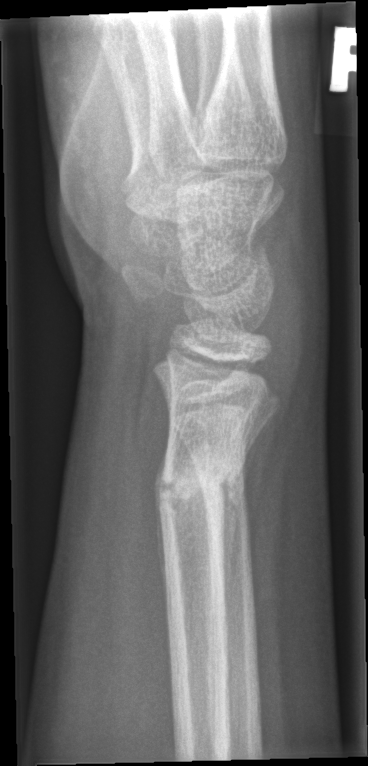 Right wrist X-ray, lateral projection, image width 53.0 mm.
(coordinates are [x1, y1, x2, y2] in image pixels)
Q: Is there periosteal reaction?
A: Periosteal new bone — <221,412>-<275,629>, <153,438>-<170,605>
Q: AO code?
A: AO/OTA classification: 23r-M/3.1
Q: Locate any fractures.
A: Fx identified at <155,437>-<248,515>